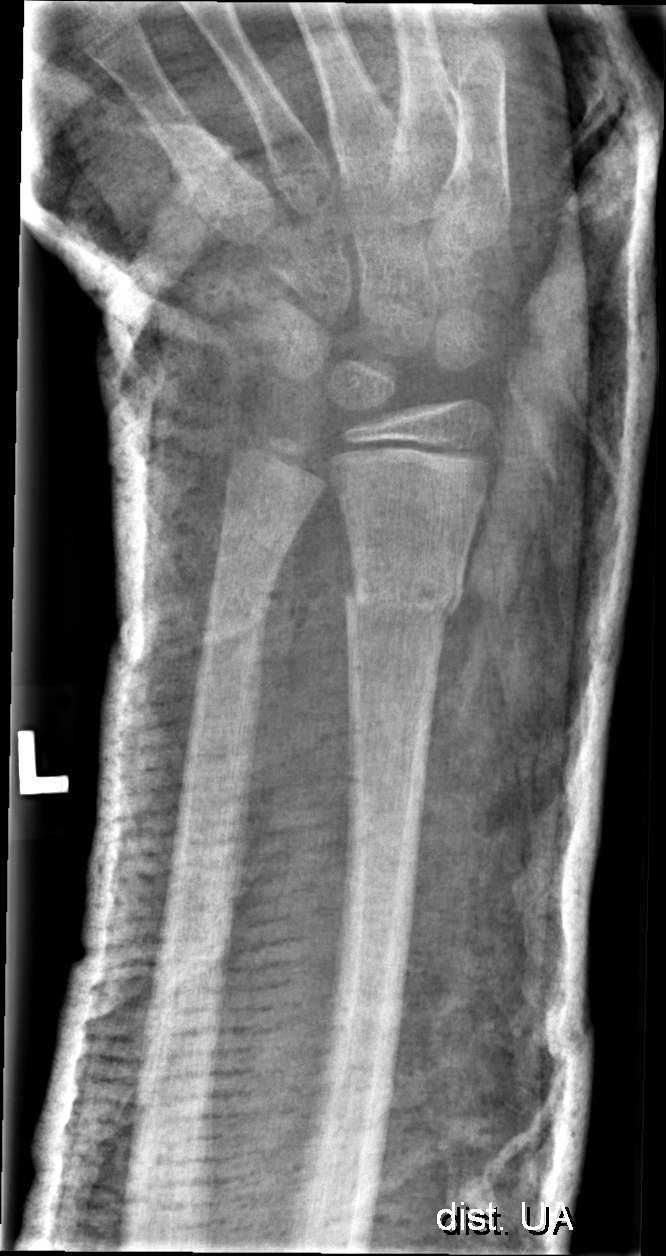
Left wrist XR · AP projection · boy, 8.6 yo · follow-up study · cast present · image width 95.9 mm · 666x1256 —
{"_coords": "bounding boxes in image-pixel xyxy", "fracture": "2 @ (338, 559, 469, 634) (214, 517, 296, 577)", "ao": "23-M/3.1"}